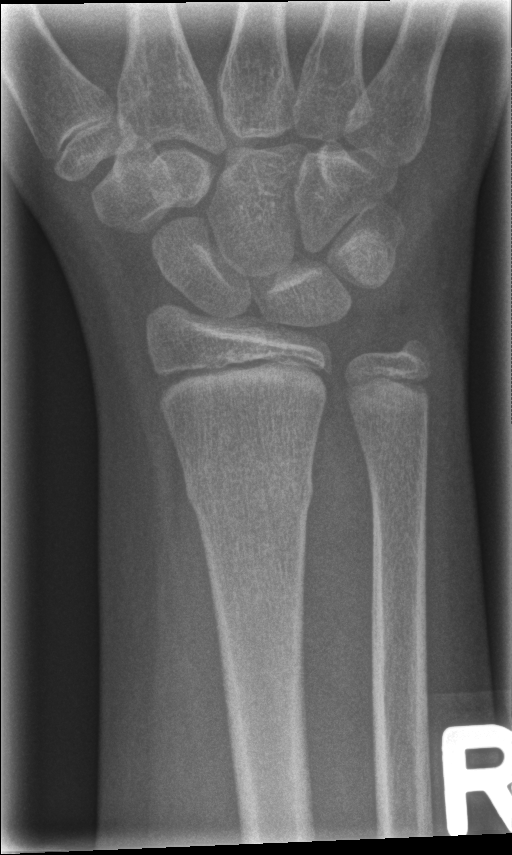
Right wrist pediatric wrist radiograph, PA view.
Fx: (left=184, top=459, right=318, bottom=519).
Fracture classified AO/OTA 23r-M/2.1.